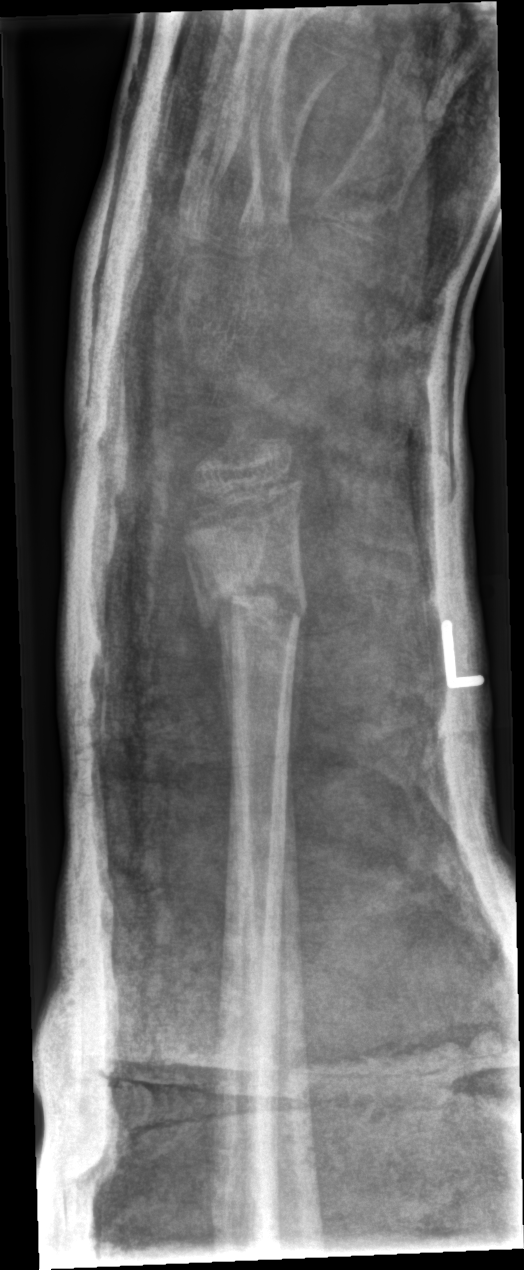 Left wrist radiograph · lat · acquired on Siemens.
periosteal new bone = 2 @ 184 543 237 782; 285 606 306 790
AO code = 23-M/3.1
Fx = 1 @ 193 564 312 642